PA/AP; Rt wrist plain film; 16.3-year-old female; 533 x 992 px —
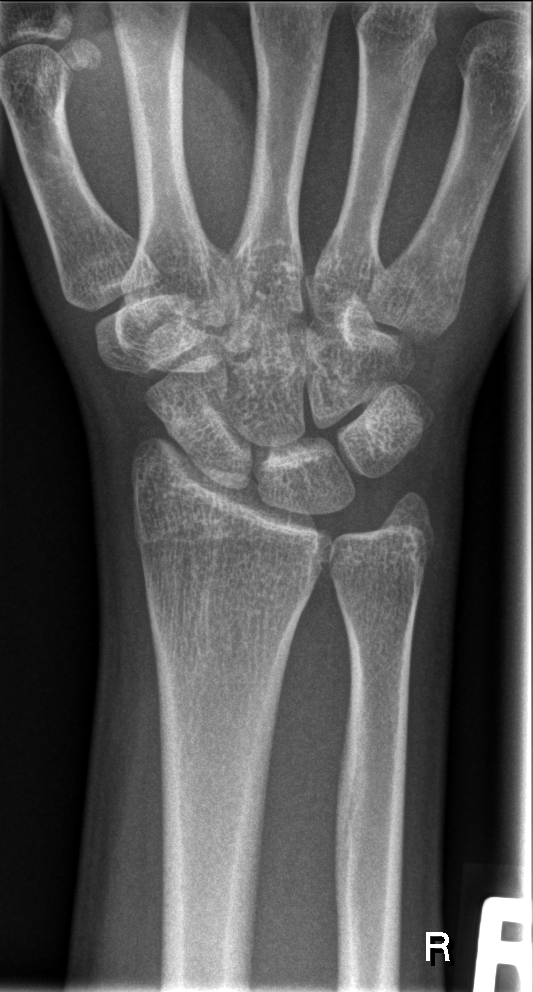 Fracture: none labeled.